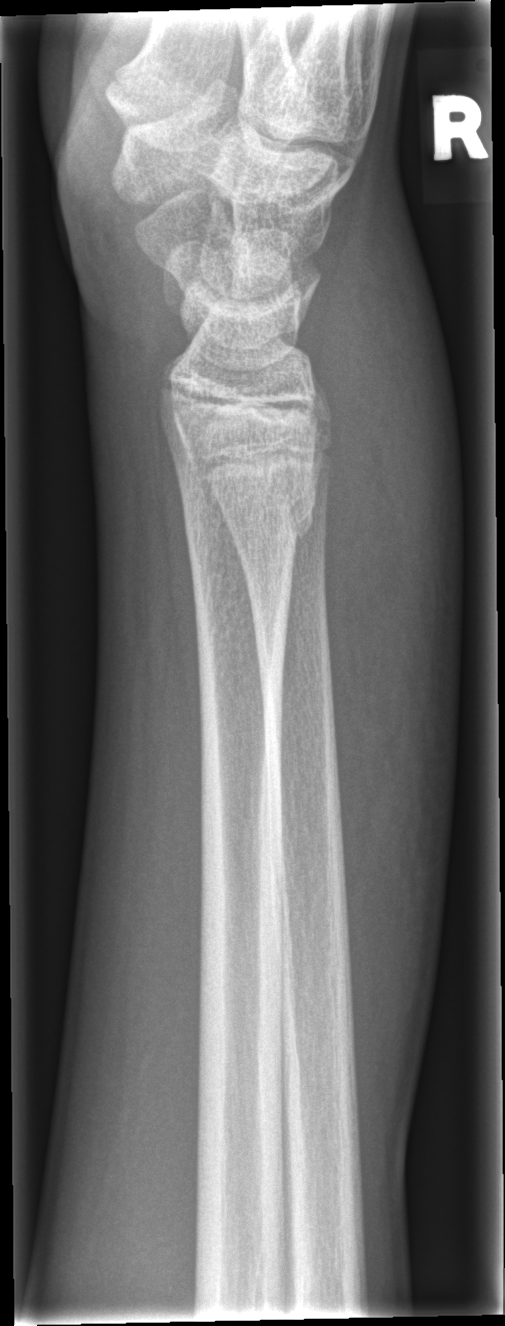 Lat view · right wrist pediatric wrist radiograph:
Fracture: 170 442 323 570. AO code 23r-M/2.1. One soft tissue abnormality at 313 223 490 976.